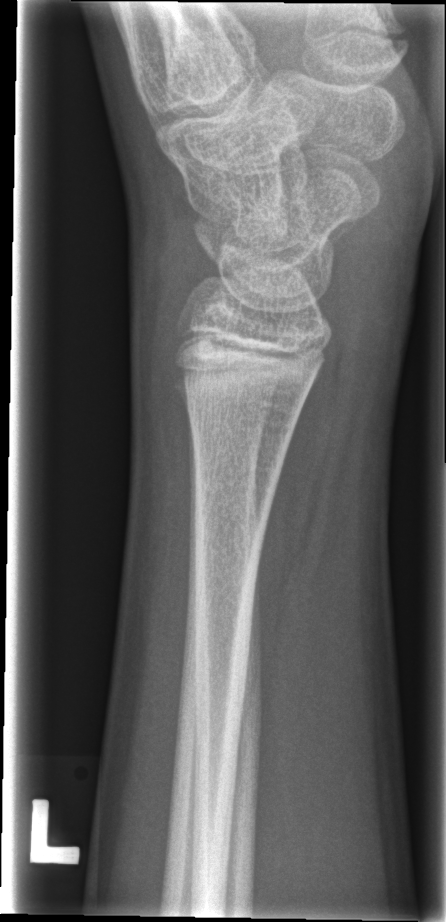 Left wrist X-ray; lateral; presentation radiograph:
{
  "fracture": "none labeled"
}